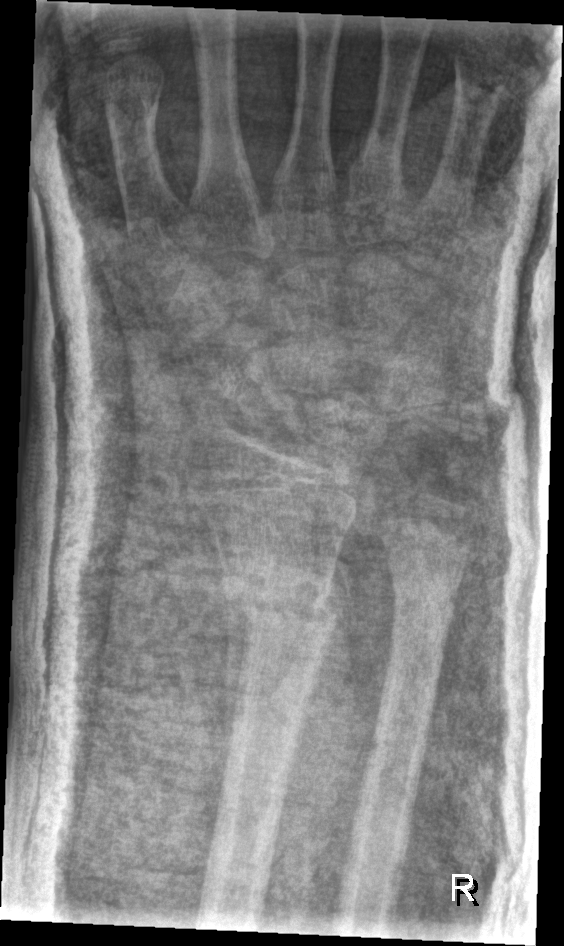

PA/AP · R wrist X-ray · cast in situ:
  # bounding boxes in image-pixel xyxy
  fracture: 1 @ [x1=217, y1=563, x2=340, y2=643]
  ao: 23r-M/3.1; 23u-M/2.1